Right wrist XR | lat projection:
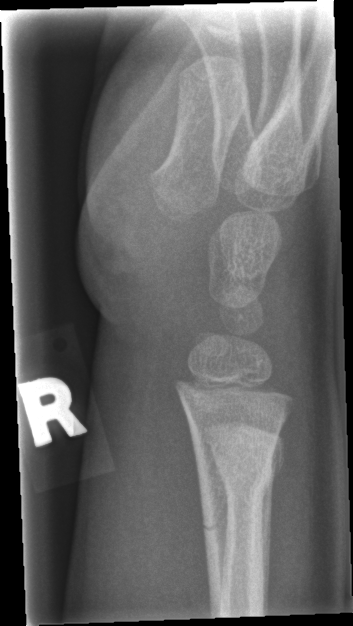

FINDINGS: (pixel coordinates, top-left origin, xyxy) Bone fracture: (left=198, top=461, right=277, bottom=539), (left=215, top=440, right=285, bottom=494). Fracture classified AO/OTA 23r-M/3.1; 23u-M/2.1.